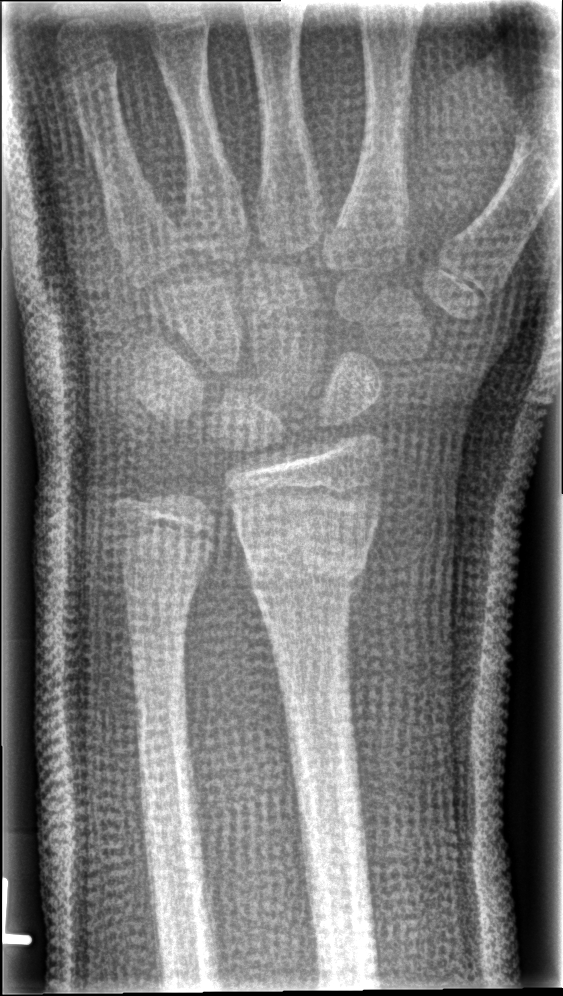
Left wrist X-ray | PA/AP | age 9.6 y, male.
- Boxes as x1,y1,x2,y2 (top-left / bottom-right, pixel units).
- Fracture classified AO/OTA 23r-M/3.1; 23u-M/2.1.
- Fx: [x1=243, y1=530, x2=370, y2=601] [x1=119, y1=548, x2=210, y2=627].